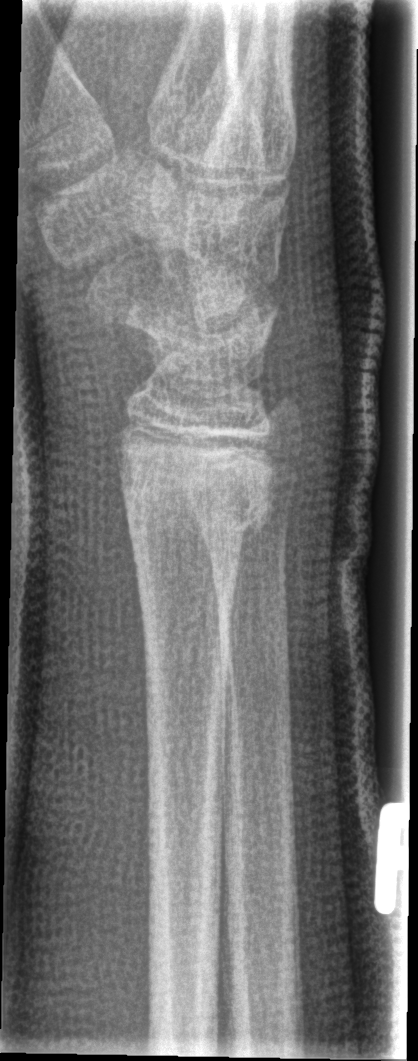 Lat projection; R wrist X-ray; pediatric patient (male, age 11.2)
FINDINGS — (boxes as x1,y1,x2,y2 (top-left / bottom-right, pixel units)) Fx: [112, 435, 284, 551].